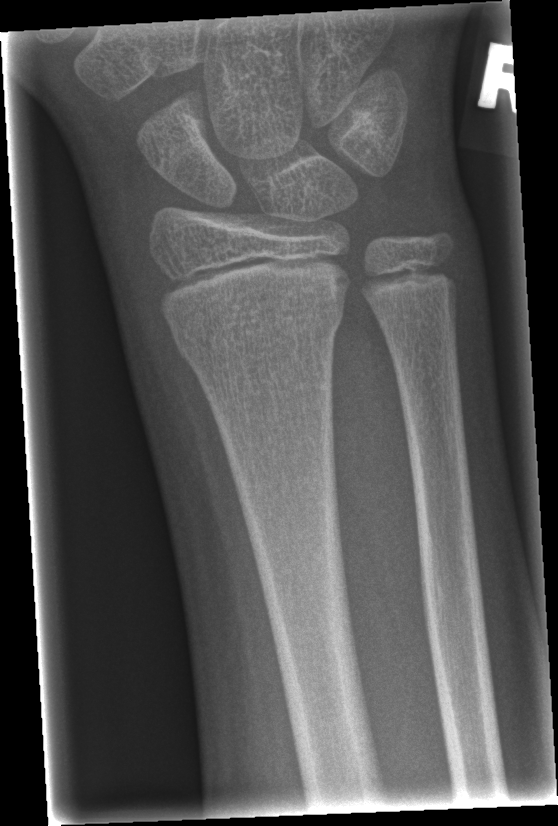 PA projection, R wrist radiograph, Siemens, 80.4 mm image width.
(boxes as x1,y1,x2,y2 (top-left / bottom-right, pixel units))
Fracture = 170 293 350 361
AO classification = 23r-M/2.1